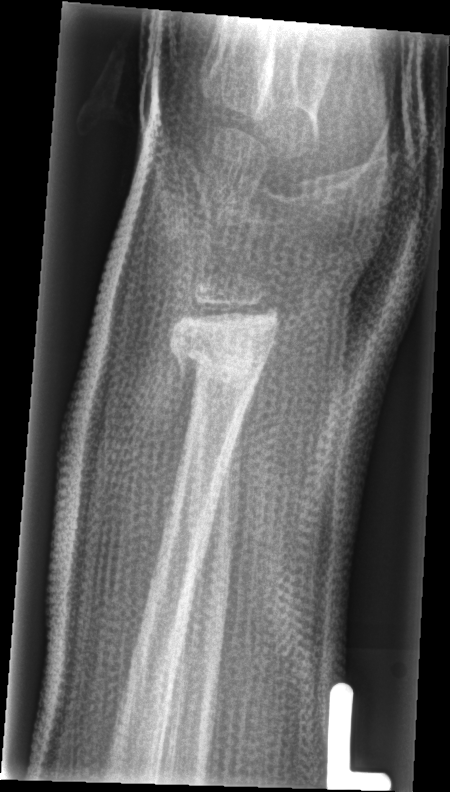

Lat projection; left wrist pediatric wrist radiograph; imaged through cast; Siemens
One fracture at 169,319,281,403.